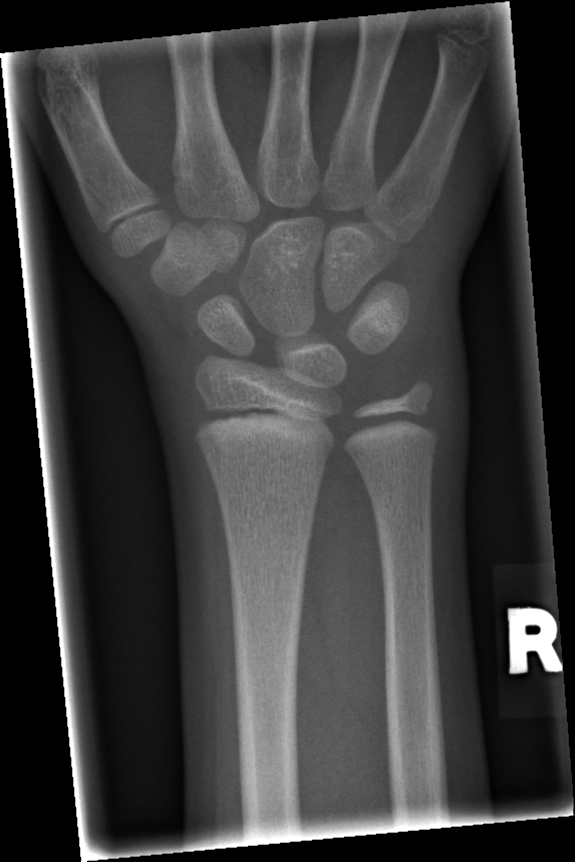

AP projection; right wrist radiograph; equivocal findings; acquired on Siemens; image size 575x862 —
No fracture labeled.